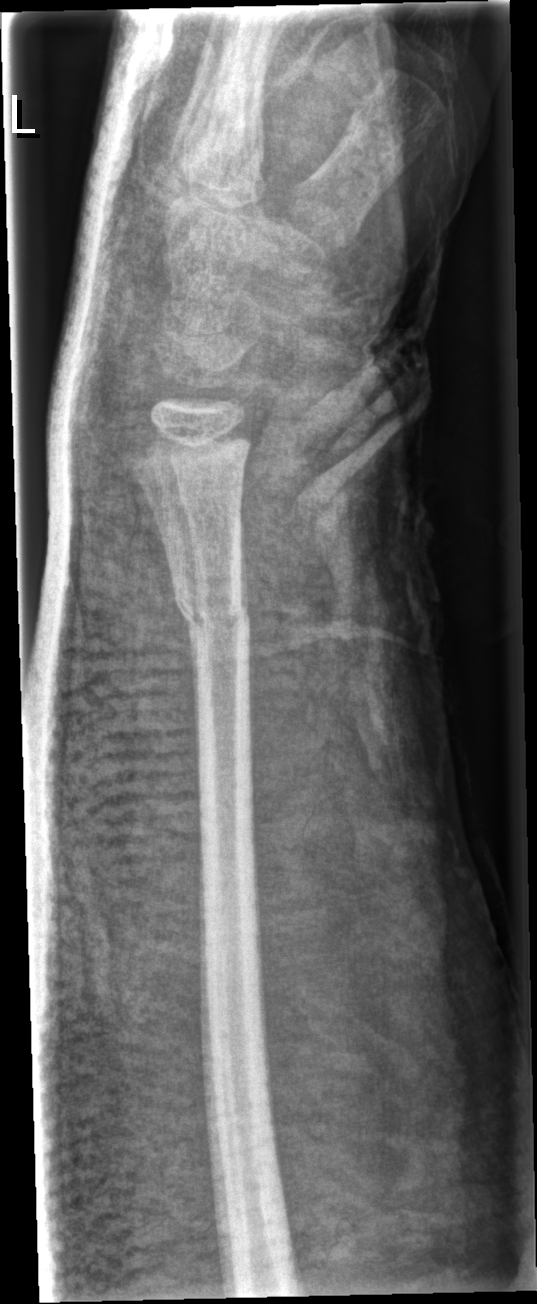 Left wrist radiograph | lat | age 5.4 y, girl | cast in situ | 537 by 1304 pixels
(pixel coordinates, top-left origin, xyxy)
Fx = 176,583,256,639
AO/OTA = 23-M/3.1